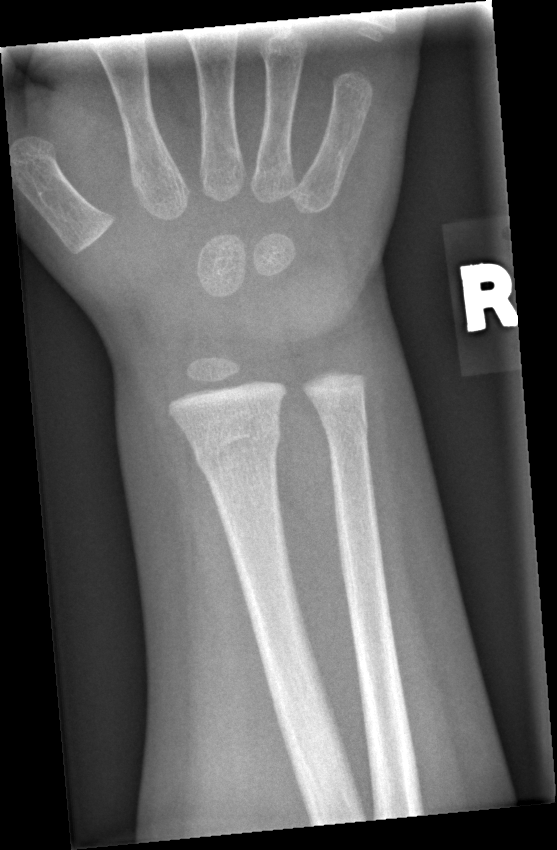
Right wrist X-ray, PA/AP:
AO/OTA = 23-M/2.1
Fracture = 2 @ bbox(190, 411, 282, 483) bbox(319, 408, 371, 444)